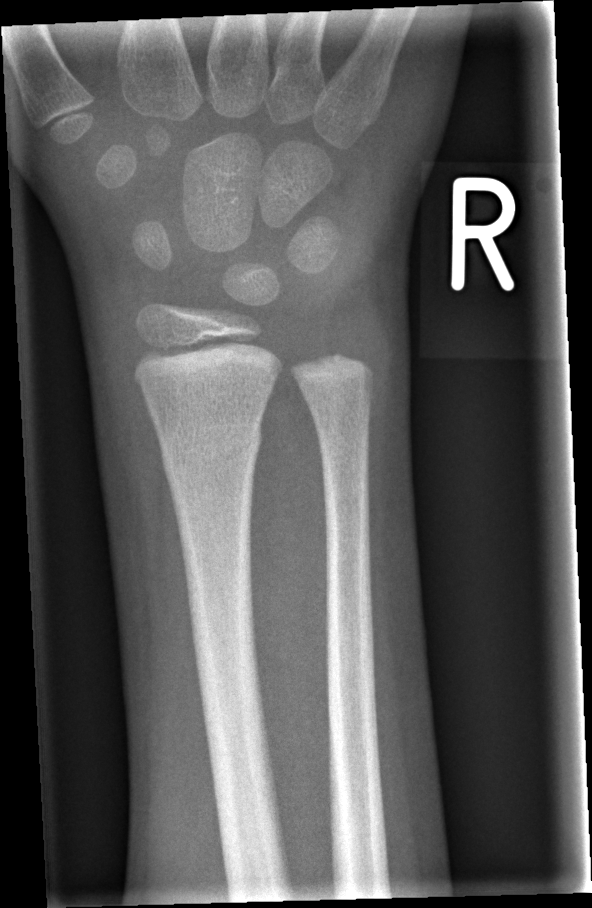 Rt wrist XR | PA/AP projection:
- Fx identified at 154,422,266,482.
- AO/OTA classification: 23r-M/2.1.